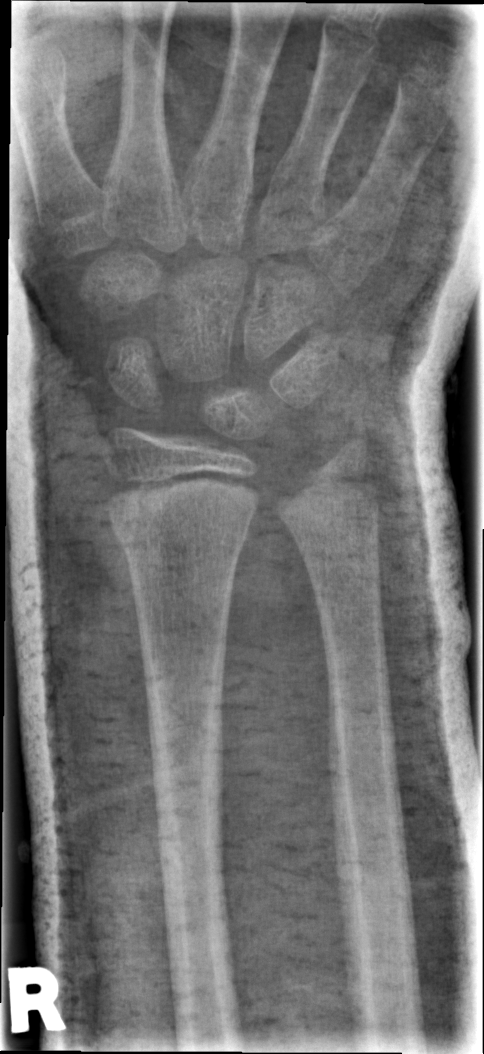 PA view · right wrist radiograph · 9y F · follow-up · in cast
Boxes as x1,y1,x2,y2 (top-left / bottom-right, pixel units).
Fx: 115 513 253 577.